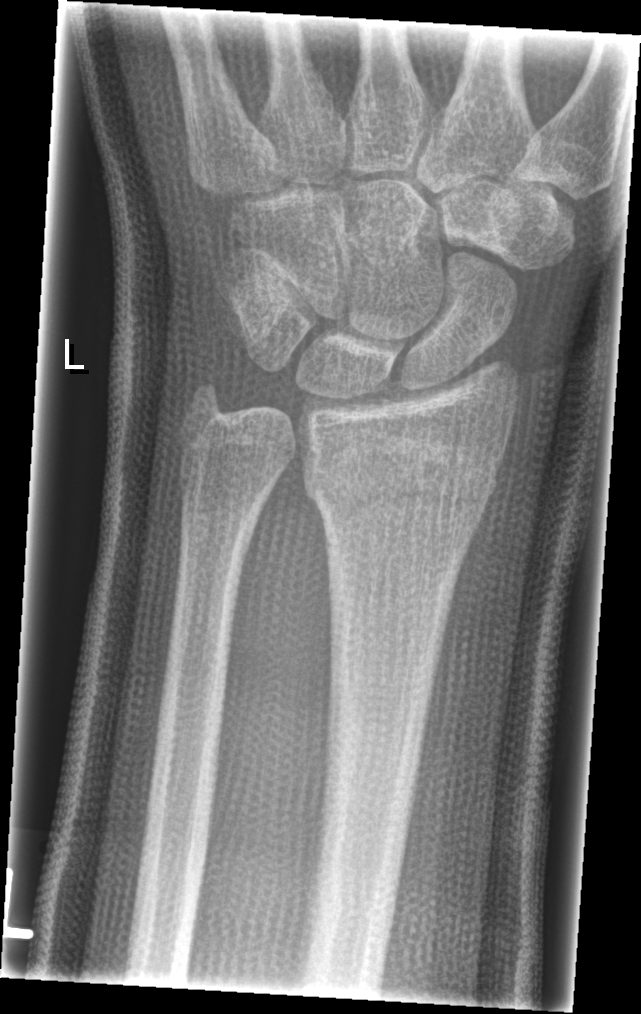

PA · L wrist radiograph · imaged through cast · 92.3 mm image width —
(coordinates are [x1, y1, x2, y2] in image pixels)
Fracture: 1 @ 299 428 503 536